Lat view · right wrist pediatric wrist radiograph · follow-up · in cast · Siemens · 92.3 mm image width · 641x1246 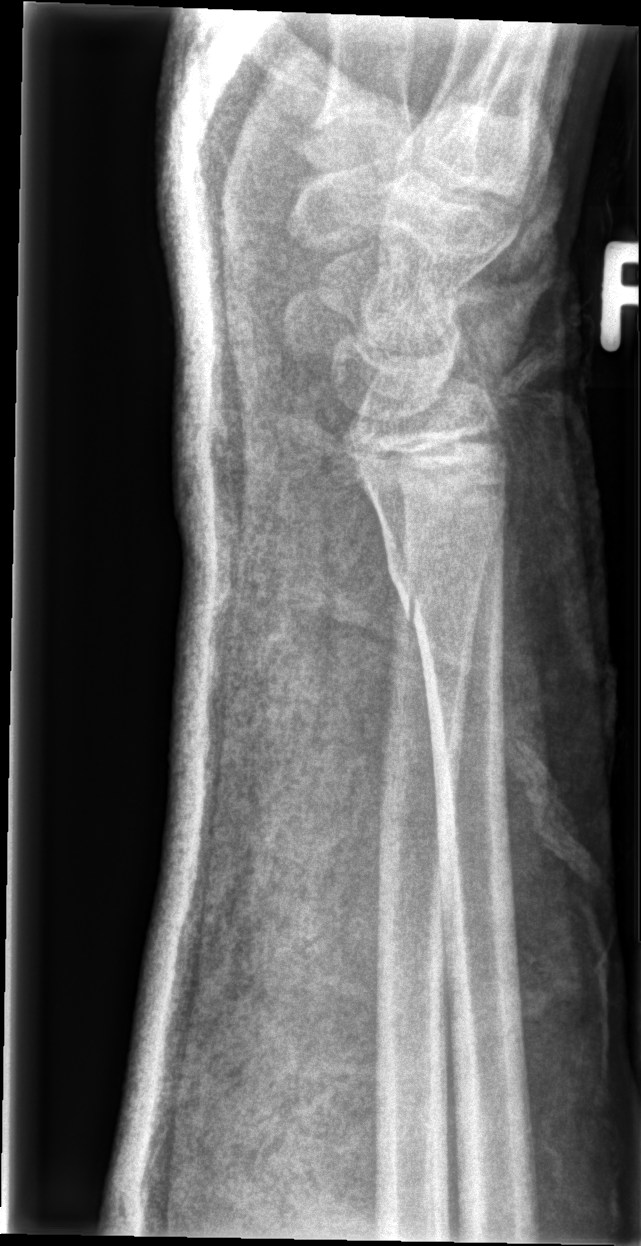 * Boxes as x1,y1,x2,y2 (top-left / bottom-right, pixel units).
* Fracture classified AO/OTA 23r-M/2.1.
* One bone fracture at (384, 539, 507, 632).